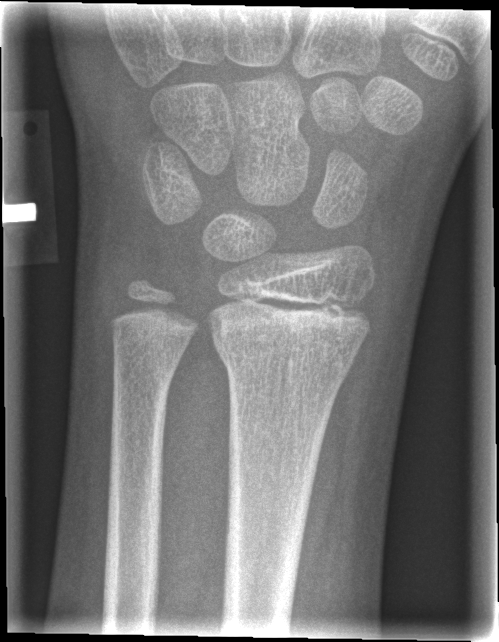

PA view; left wrist plain radiograph of the wrist:
{
  "_coords": "coordinates are [x1, y1, x2, y2] in image pixels",
  "ao": "23r-M/2.1",
  "fracture": "(left=212, top=324, right=363, bottom=387)"
}